Lt wrist radiograph; PA projection; female, 10.9 yo — 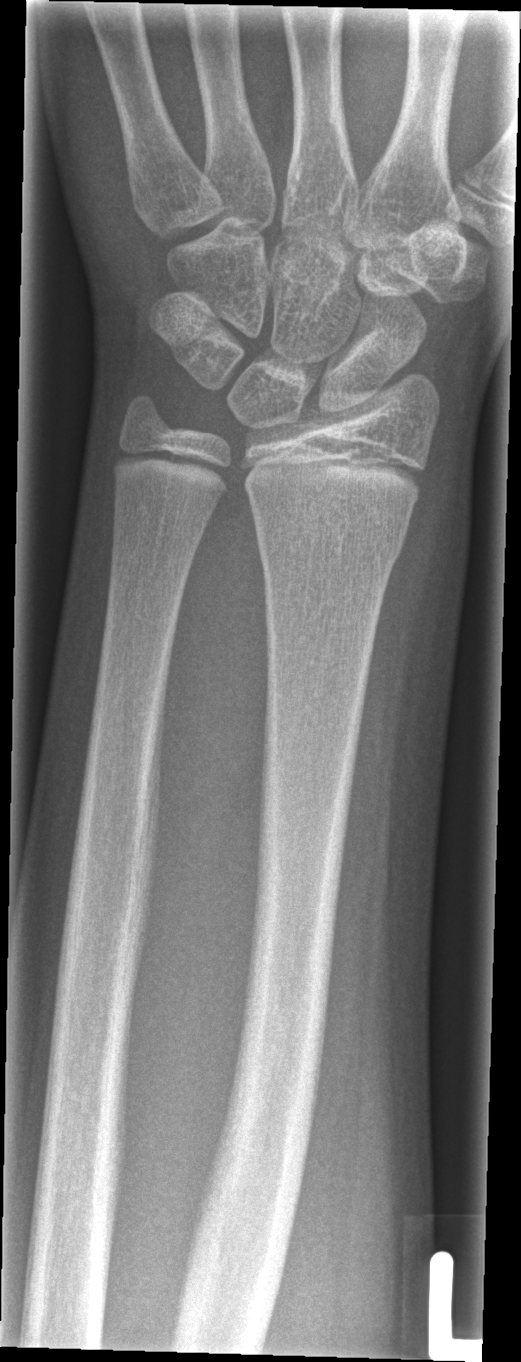
(pixel coordinates, top-left origin, xyxy)
Q: Is there a fracture?
A: Bone fracture — bbox(250, 518, 409, 571)
Q: AO code?
A: AO code 23r-M/2.1